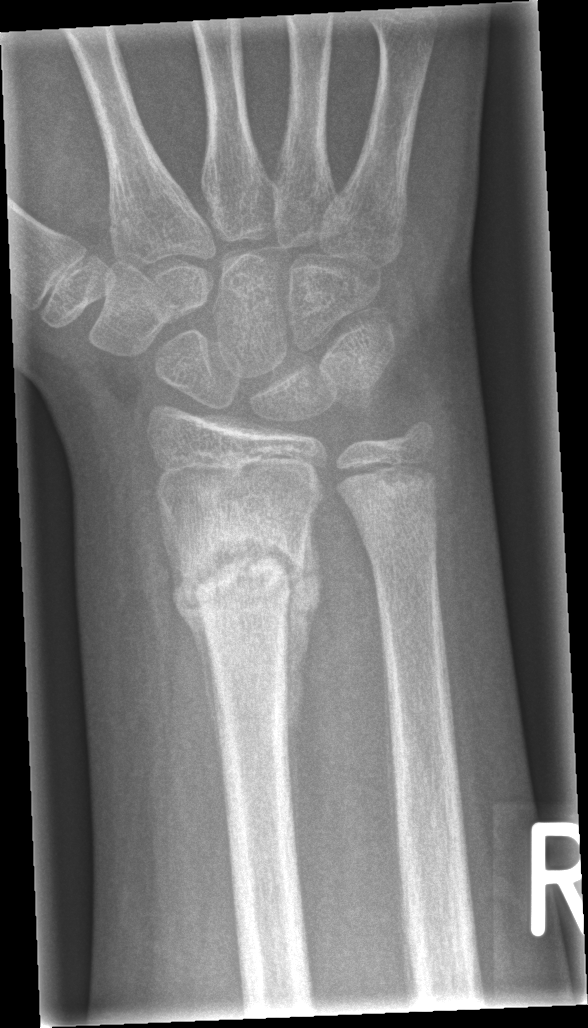 R pediatric wrist radiograph, PA/AP projection —
FINDINGS — Fracture: (left=163, top=525, right=326, bottom=632); (left=351, top=498, right=444, bottom=571). Decreased bone density (osteopenia). Periosteal reaction identified at (left=158, top=500, right=222, bottom=775) (left=283, top=510, right=324, bottom=894).